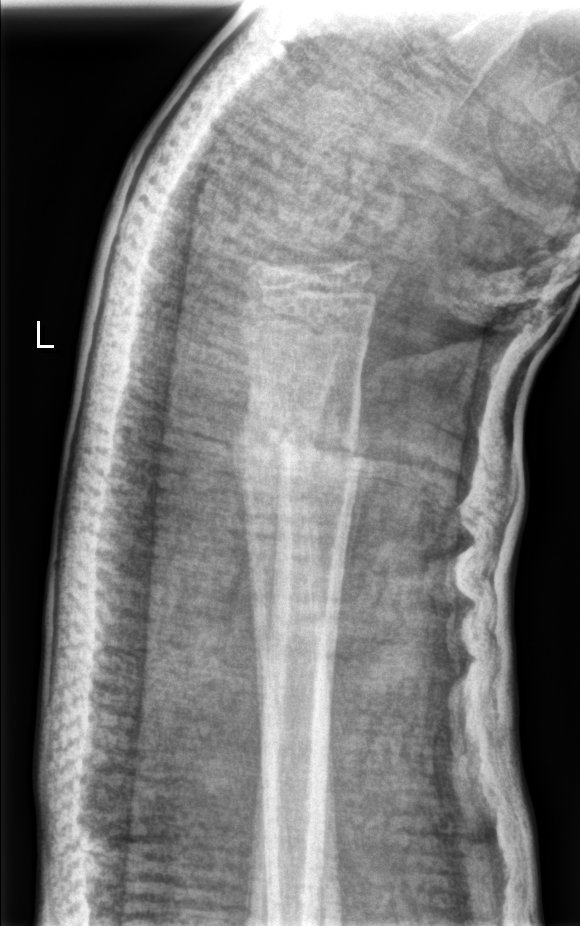 Lt wrist XR, lat projection, cast in situ —
(bounding boxes in image-pixel xyxy)
Fx = 1 @ (left=236, top=401, right=373, bottom=491)
AO code = 23r-M/3.1; 23u-M/2.1; 23u-E/7